Rt wrist X-ray, lateral projection, 11.3-year-old boy, image 87.1 mm wide —
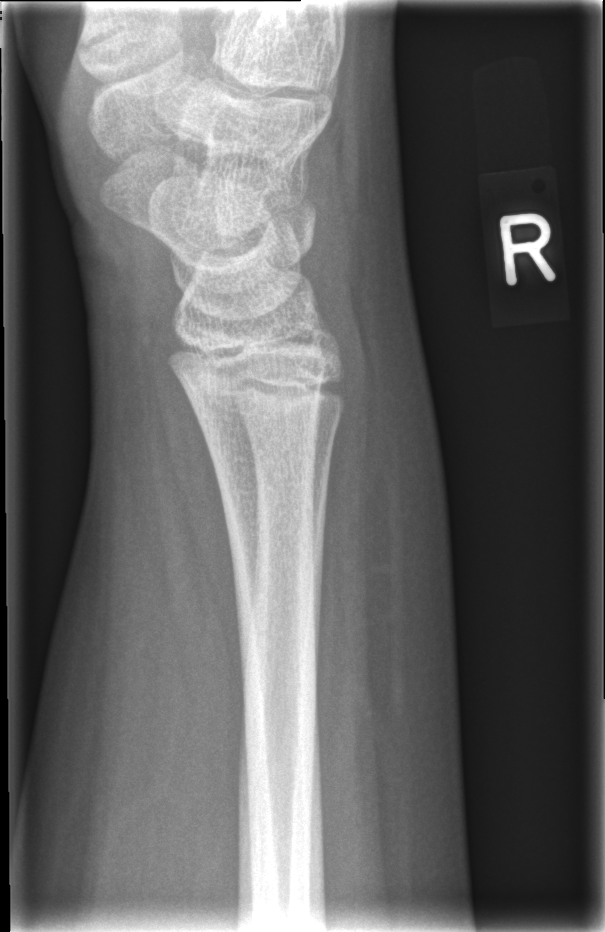 {
  "fracture": "none labeled"
}